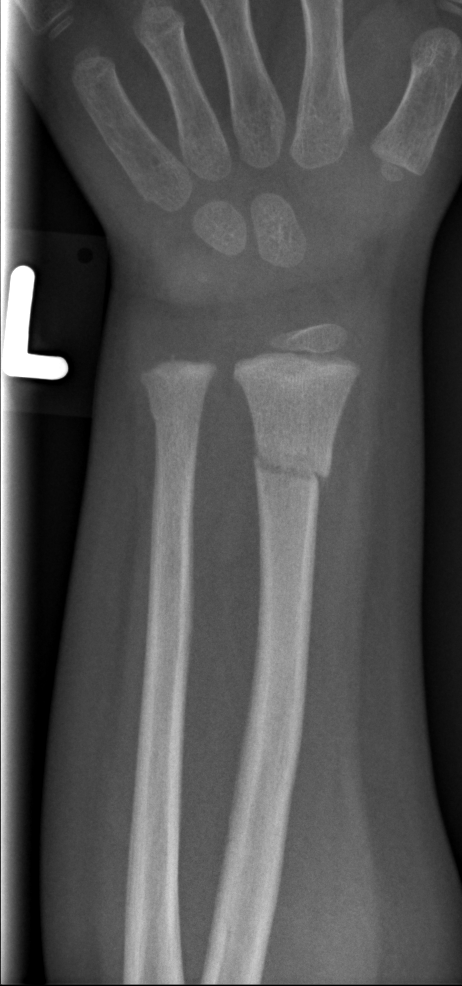 Left wrist plain film · AP projection · initial study · 462 x 986 px —
• Coordinates are [x1, y1, x2, y2] in image pixels.
• Fx — [247, 442, 335, 492]; [146, 396, 206, 439].